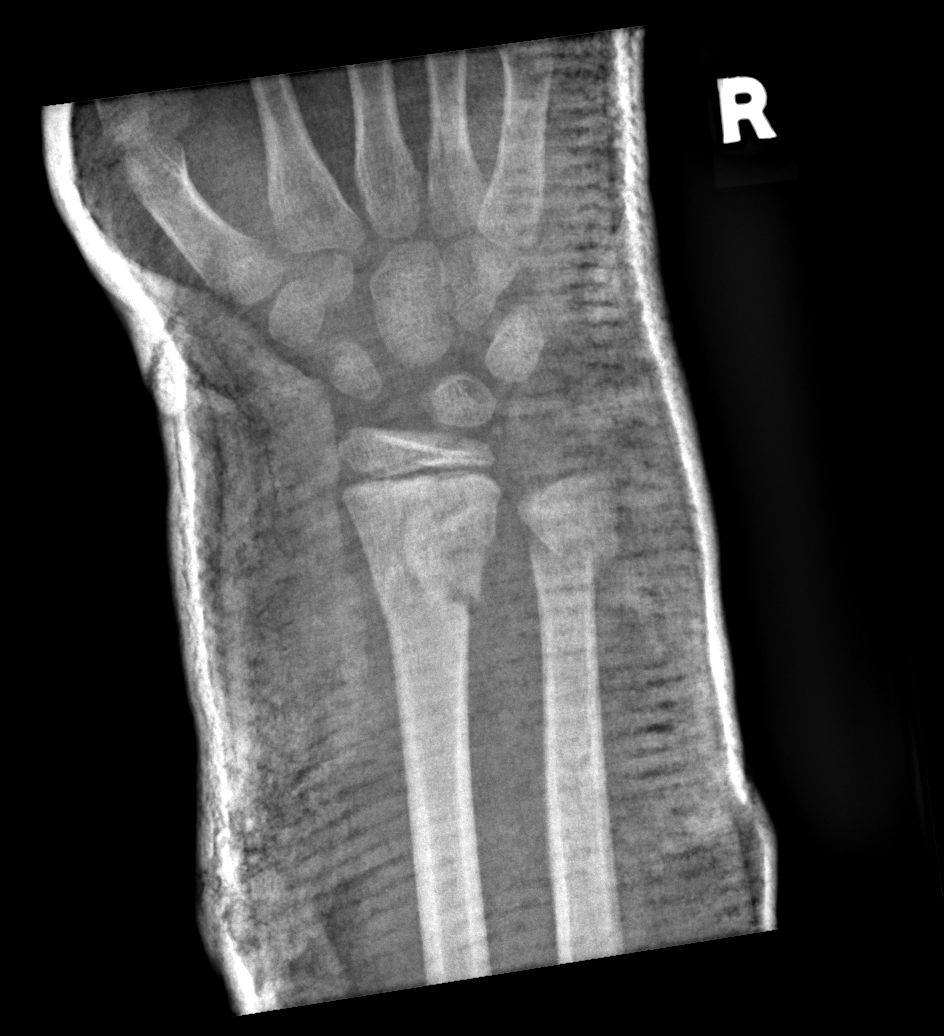 Right wrist XR; AP projection; age 6 y, female; image size 944x1036 —
Fracture classified AO/OTA 23-M/3.1. Two bone fractures at bbox(361, 500, 494, 629), bbox(525, 525, 625, 582).